Lat, L wrist XR, female, 10.9 yo, detector: Siemens, image width 72.4 mm. 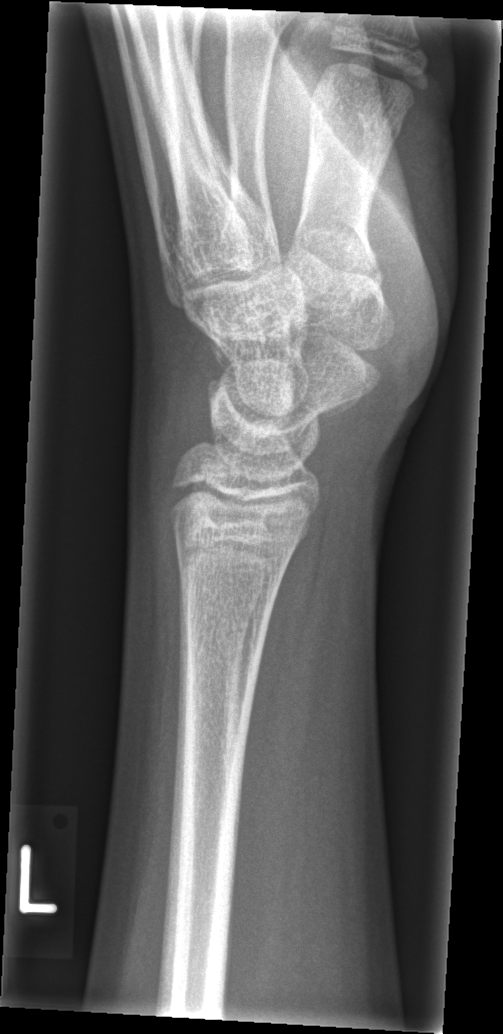

FINDINGS — No fracture annotation.